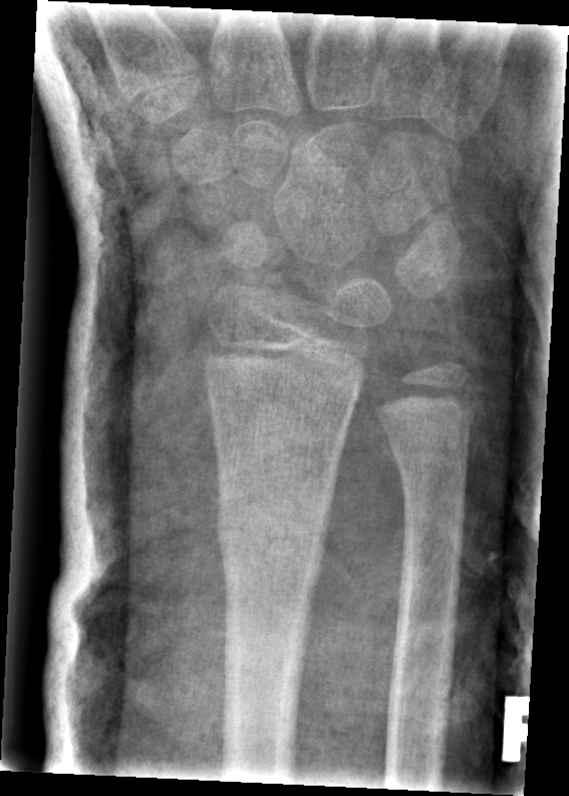
Frontal view; R wrist XR; subsequent exam
{
  "fracture": "213 492 330 581"
}